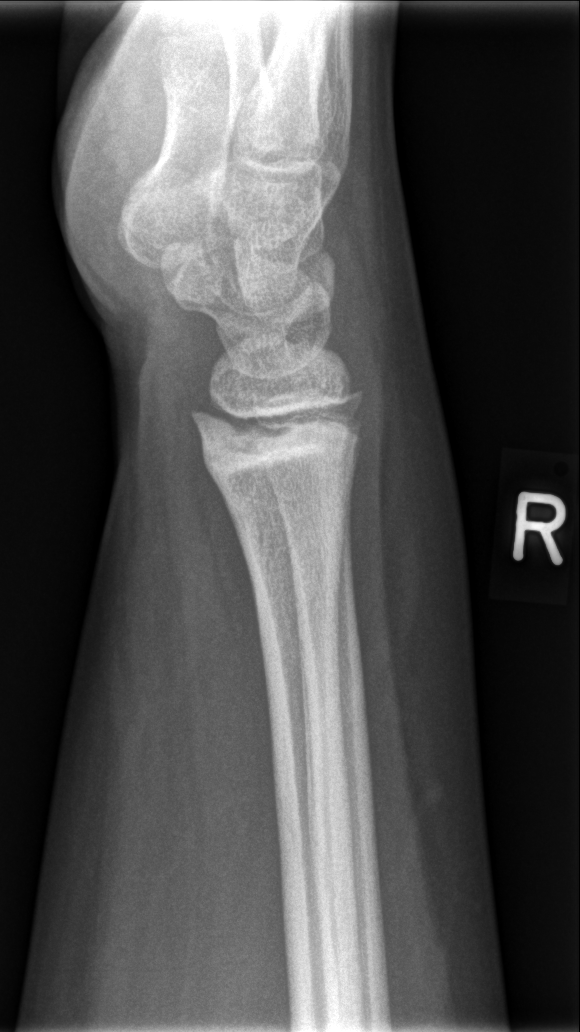 Lateral; R plain radiograph of the wrist; male, 10.7 yo
- Bone fracture: [186, 383, 368, 487].
- AO/OTA classification: 23r-E/2.1; 23u-E/7.